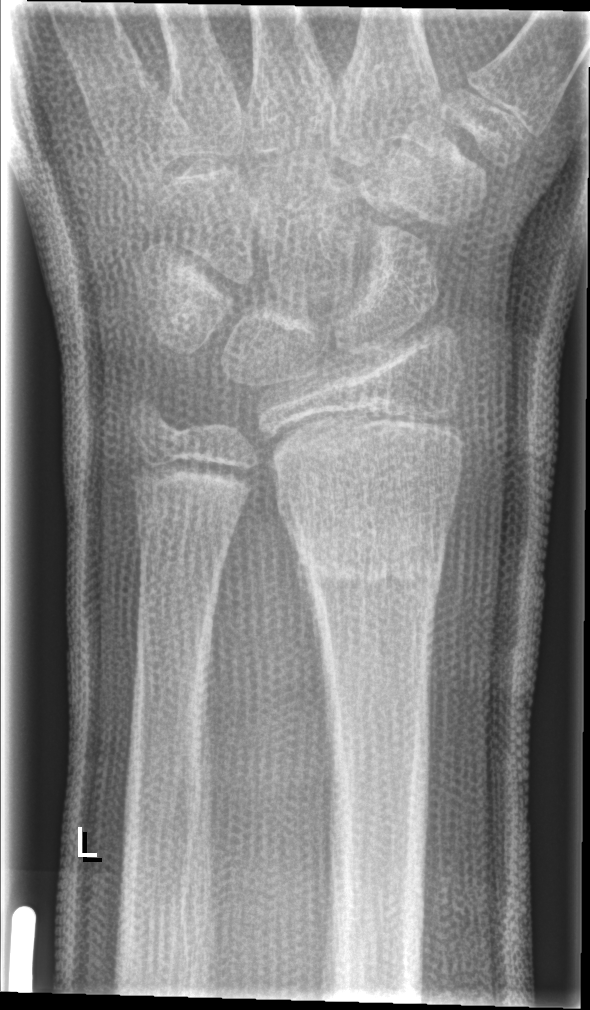 L wrist radiograph | posteroanterior projection | in cast —
(coordinates are [x1, y1, x2, y2] in image pixels)
Q: Any fracture seen?
A: Fx identified at bbox(286, 511, 450, 605)
Q: What is the AO/OTA classification?
A: AO/OTA classification: 23-M/3.1